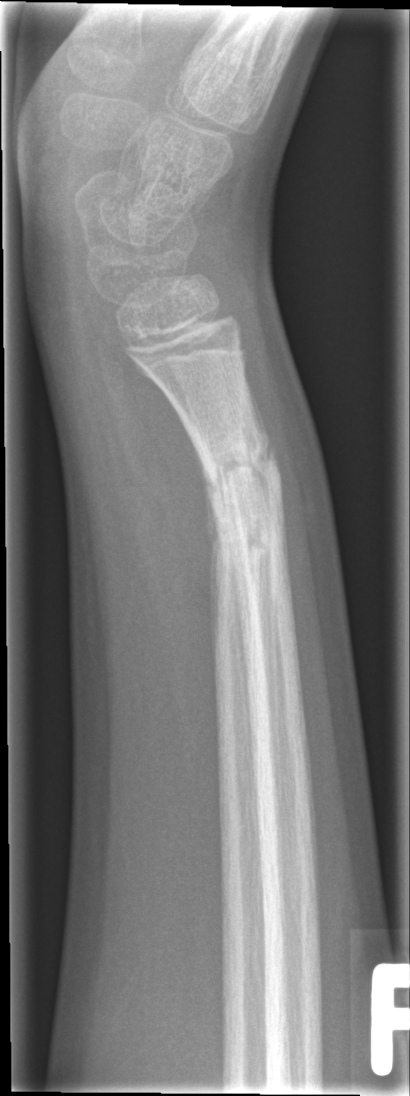

Right wrist radiograph, lat, male, 8.3 yo, 410x1096
Findings: AO code 23-M/3.1. Periosteal thickening — [208, 488, 222, 659]. One fracture at [198, 428, 291, 571].